Lat | Rt wrist X-ray | detector: Siemens | image width 56.4 mm

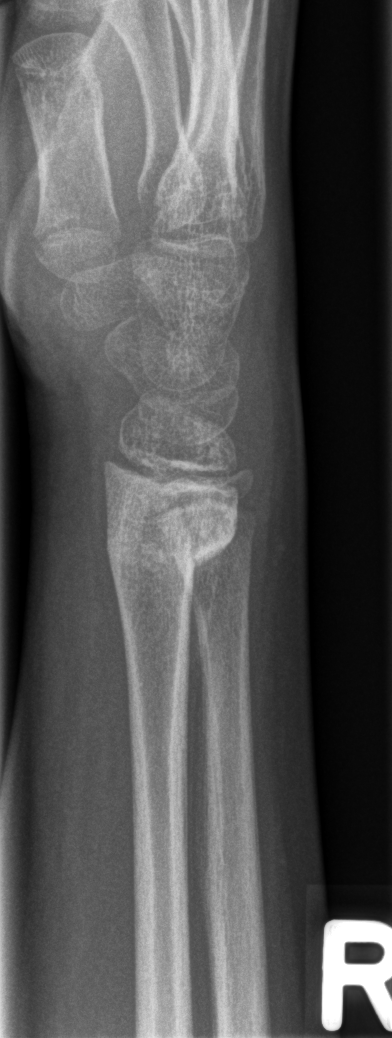
Periosteal thickening identified at (185, 545, 228, 904). Fracture: (99, 490, 242, 581).